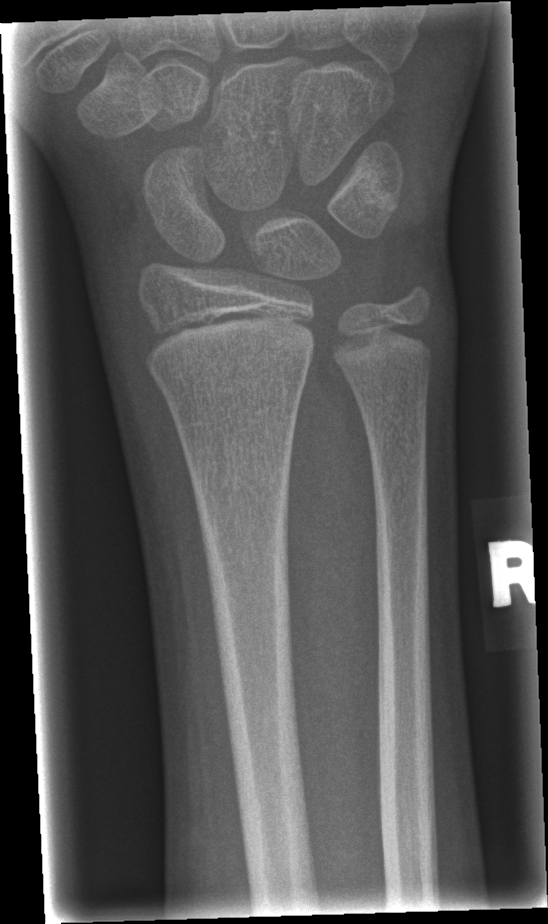 Right wrist plain radiograph of the wrist · posteroanterior projection · initial study —
Fx = none labeled